Lateral projection, left wrist plain radiograph of the wrist, pediatric patient (girl, age 13.8), presentation radiograph 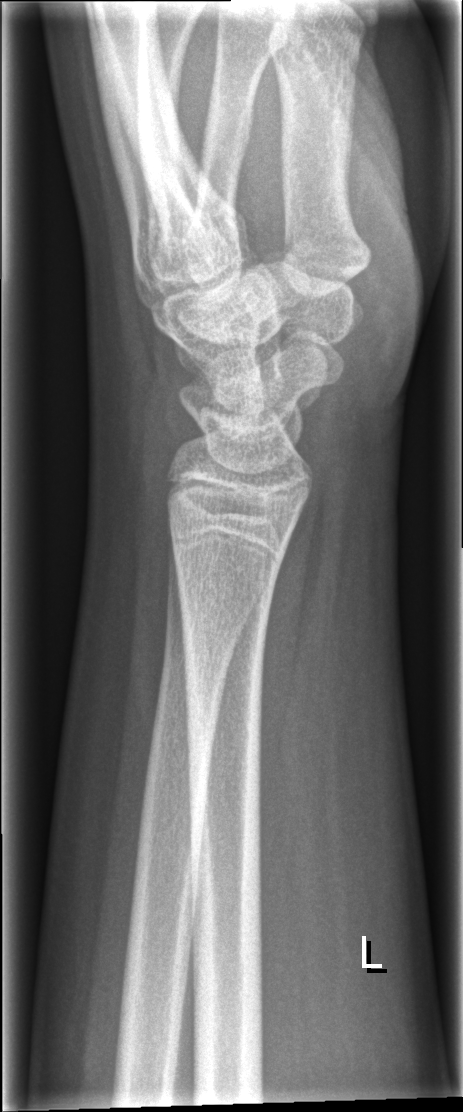
fracture: none labeled